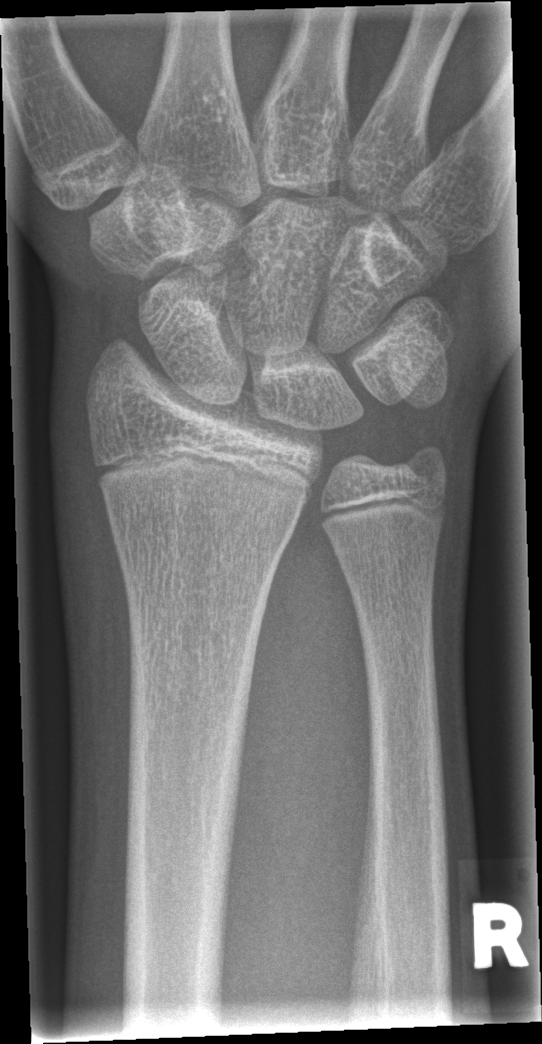

Right wrist radiograph; frontal projection:
Fracture present, but no bounding box because it is not clearly seen in this view.
AO/OTA classification: 23r-M/2.1.